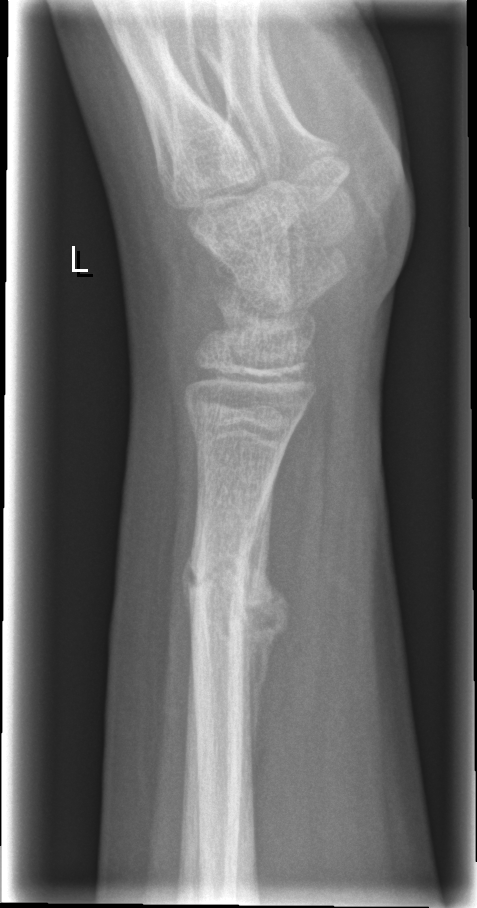 Left wrist XR; lateral view; follow-up
(pixel coordinates, top-left origin, xyxy)
Periosteal new bone: 1 @ [x1=246, y1=478, x2=294, y2=774]
Bone fracture: 1 @ [x1=187, y1=526, x2=271, y2=641]
Osteopenia: present